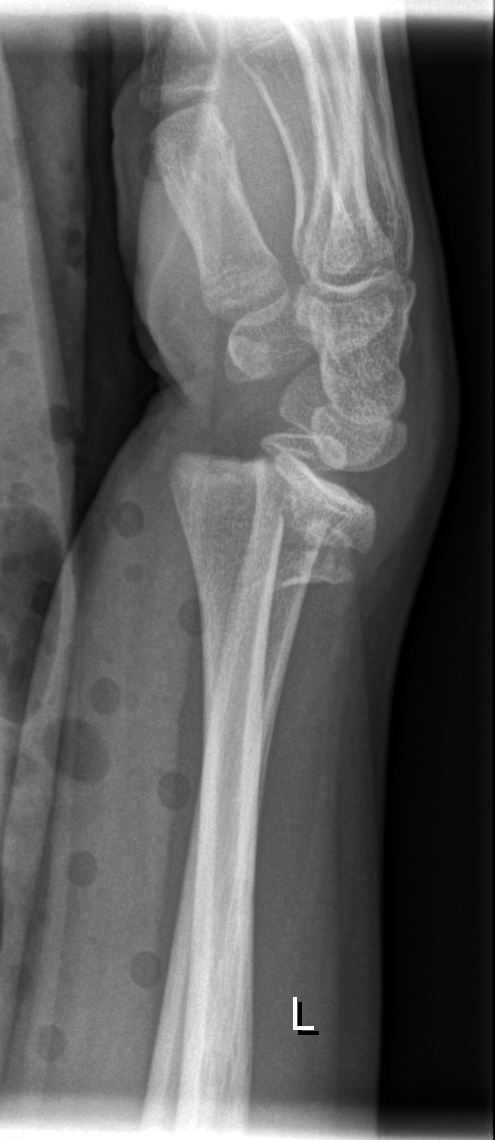
Left wrist X-ray, lat
* Bone fracture — <162,446>-<384,600>.